AP, left wrist X-ray, 85.5 mm image width.

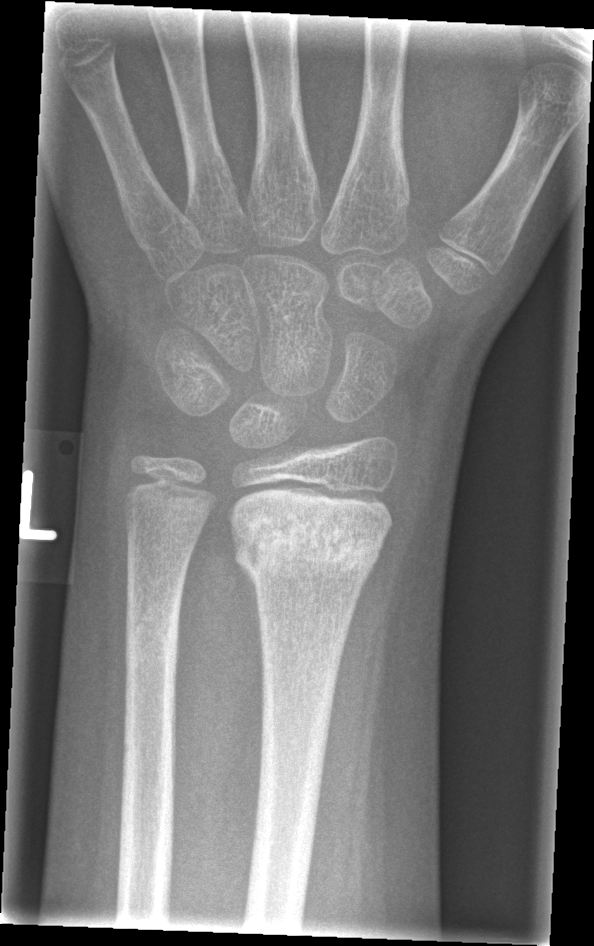
FINDINGS: (bounding boxes in image-pixel xyxy) AO code 23r-M/3.1; 22u-D/1.1. Fx: <229,509>-<393,586>.